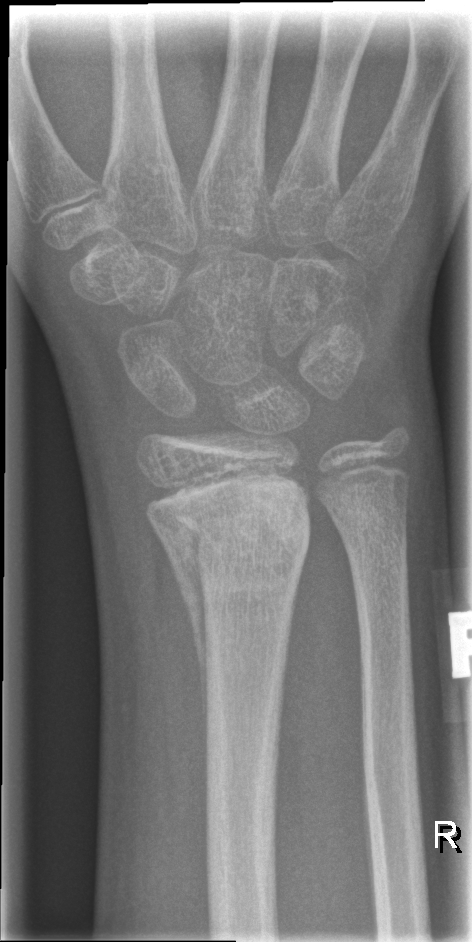

AP; right wrist X-ray; 11.7y M; subsequent exam:
Bounding boxes in image-pixel xyxy.
Periosteal thickening identified at (left=149, top=512, right=210, bottom=773).
Fracture classified AO/OTA 23r-M/3.1.
Fracture: (left=143, top=477, right=314, bottom=615).
Reduced bone mineral density.